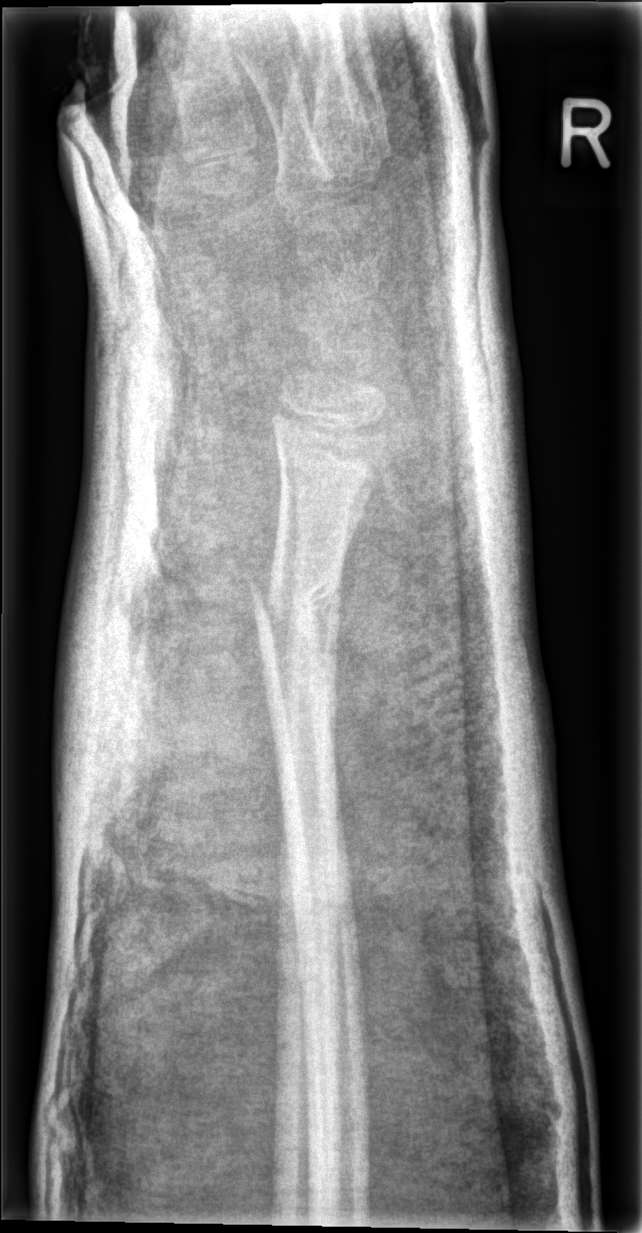

Rt wrist radiograph, lat projection, pediatric patient (boy, age 7.7), in cast.
Pixel coordinates, top-left origin, xyxy. AO/OTA classification: 23r-M/3.1; 23u-M/2.1. Fx identified at [x1=245, y1=560, x2=345, y2=649].